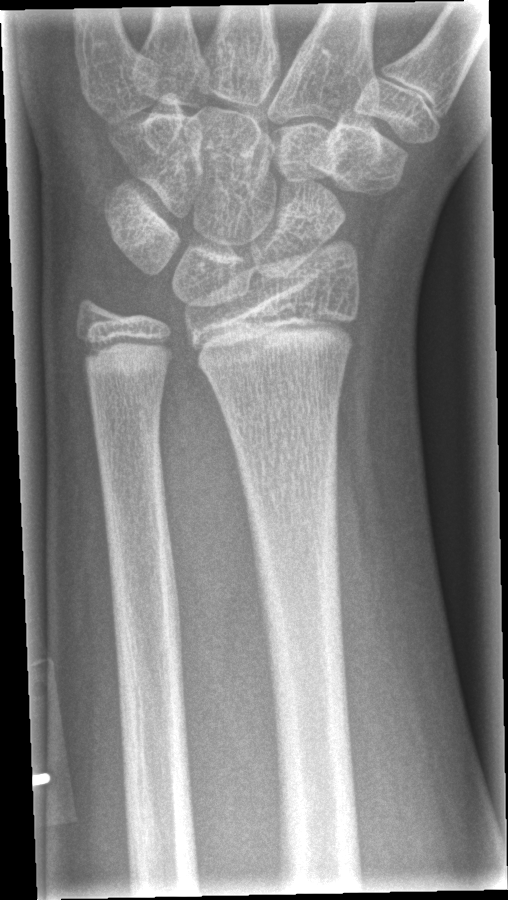
L wrist X-ray · frontal · age 11.5 y, female · presentation radiograph · 508 by 900 pixels
Fx: none labeled